Lat view · right wrist XR · initial study · image size 433x1110 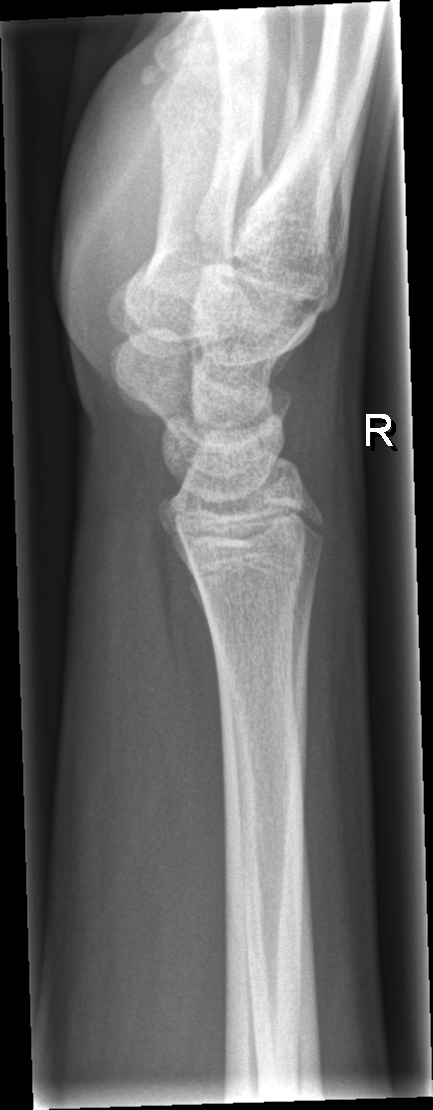

Fracture: none labeled.